PA view | Lt pediatric wrist radiograph | male, 13 yo | cast present:

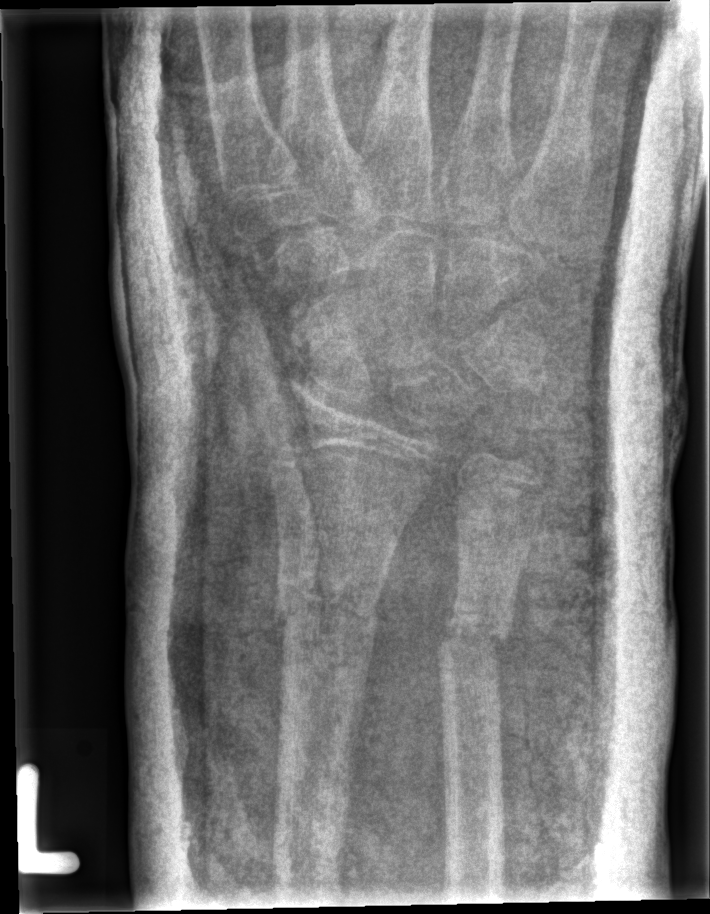

(boxes as x1,y1,x2,y2 (top-left / bottom-right, pixel units))
AO/OTA = 23-M/3.1
Fx = 269,576,384,647
  430,591,519,671